Frontal view | left wrist XR | presentation radiograph:

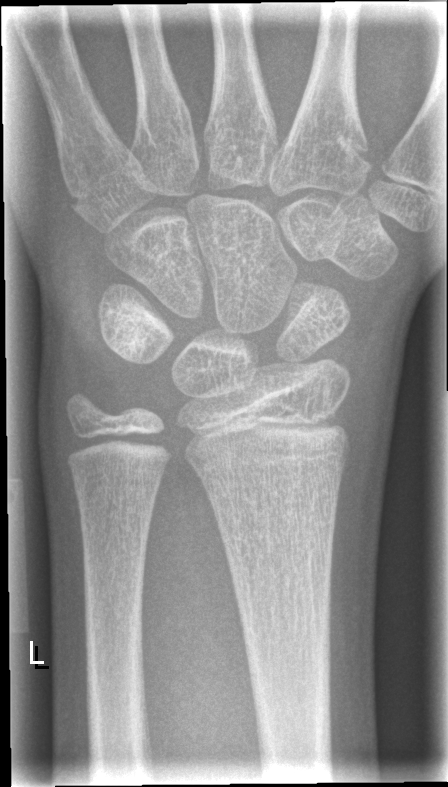 {"fracture": "none labeled"}